L wrist X-ray | PA/AP projection | male, 12.9 yo | acquired on Siemens | image width 110.6 mm 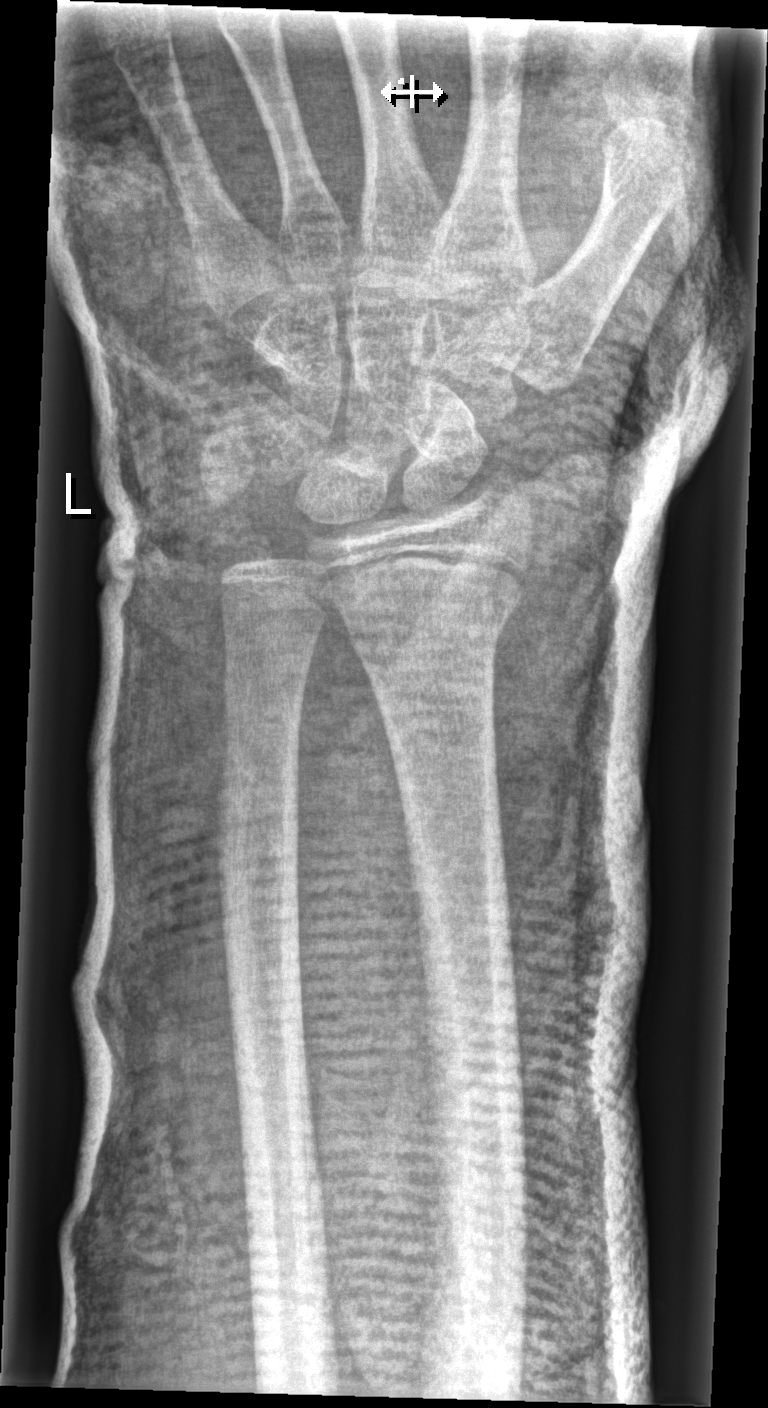

Boxes as x1,y1,x2,y2 (top-left / bottom-right, pixel units).
Two fractures at <329,577>-<525,654>, <217,522>-<282,586>.
Fracture classified AO/OTA 23r-M/3.1; 23u-E/7.